Lt wrist XR; lateral; pediatric patient (boy, age 16.2); 846 x 1064 px: 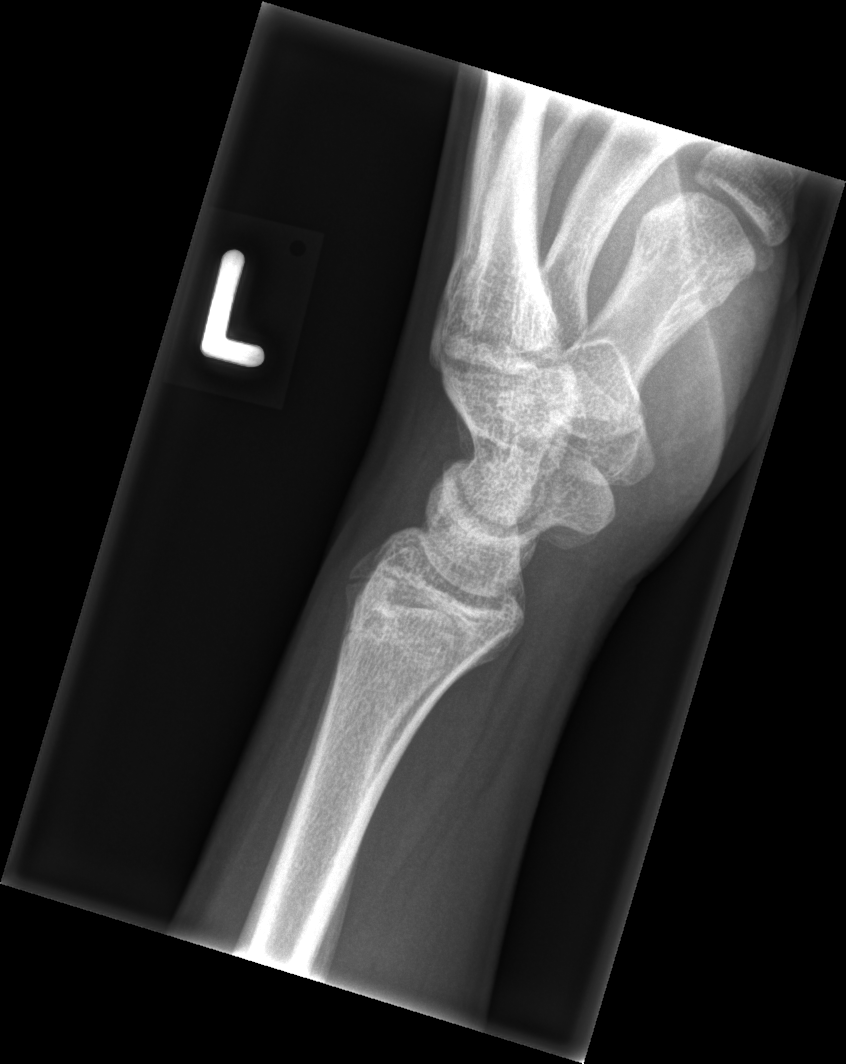 FINDINGS: No fracture labeled.